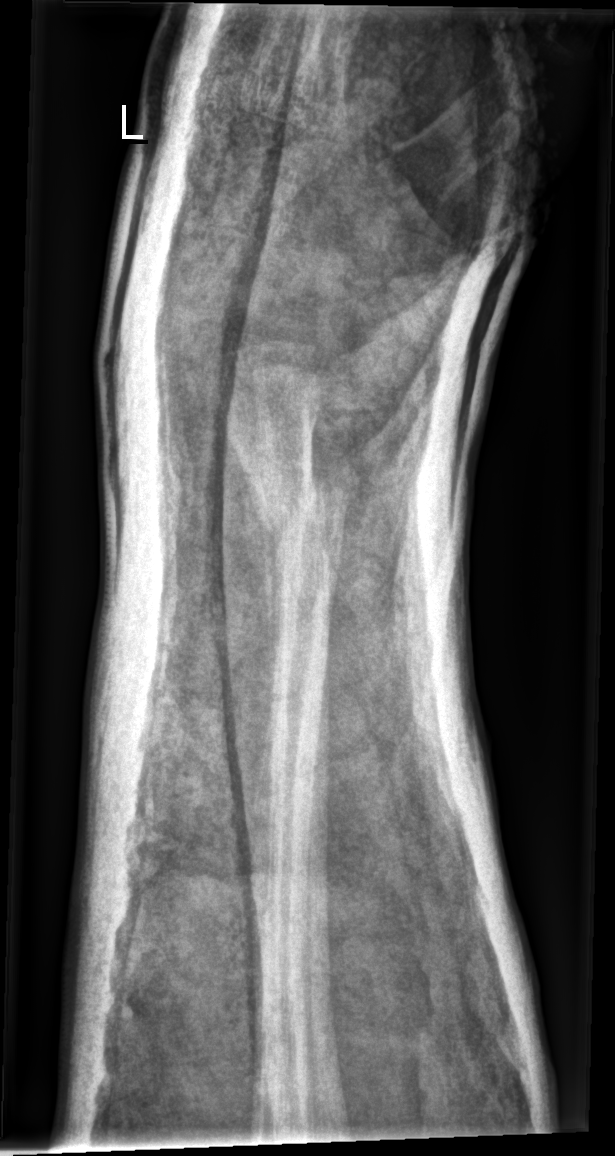
Lt wrist radiograph; lat view; boy, 5.8 yo.
Fracture: <250,472>-<347,546>. AO/OTA classification: 23-M/3.1. Reduced bone mineral density.